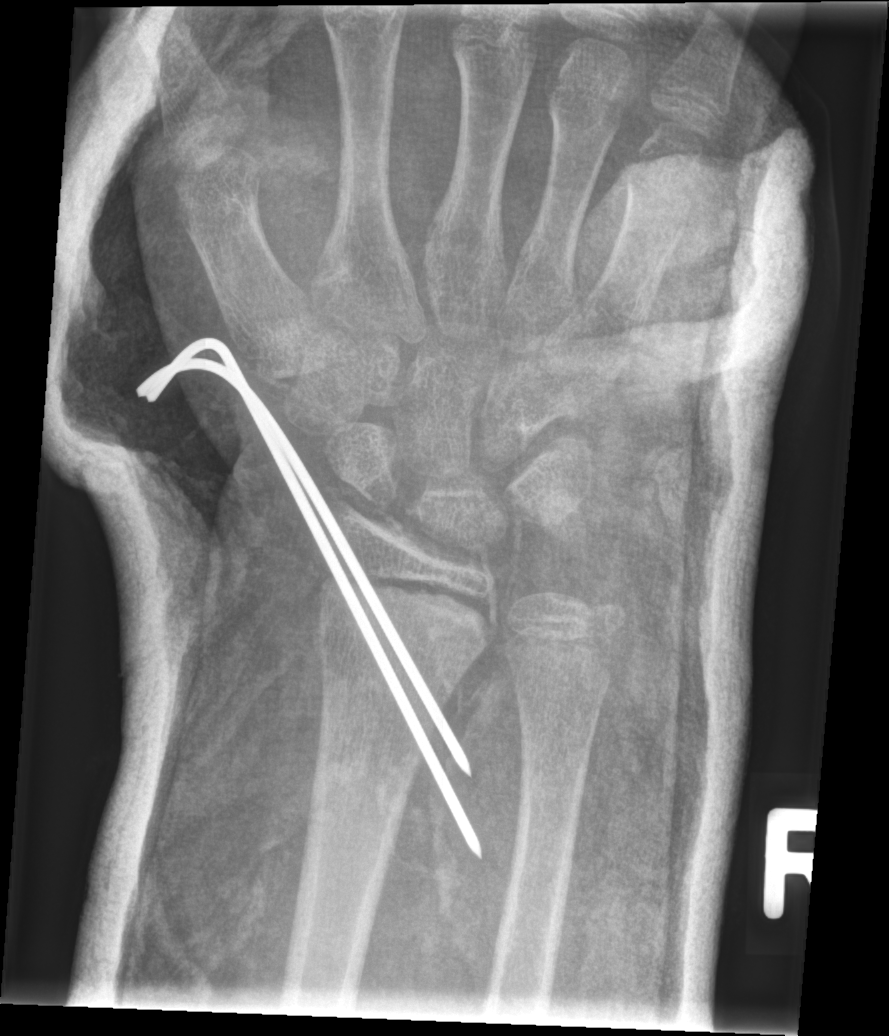

Rt pediatric wrist radiograph; frontal projection; 12.6-year-old male; cast present; 889x1036 —
Metal — [x1=136, y1=337, x2=483, y2=855].
AO/OTA classification: 23r-E/2.1.
Fracture present but not clearly seen in this view.